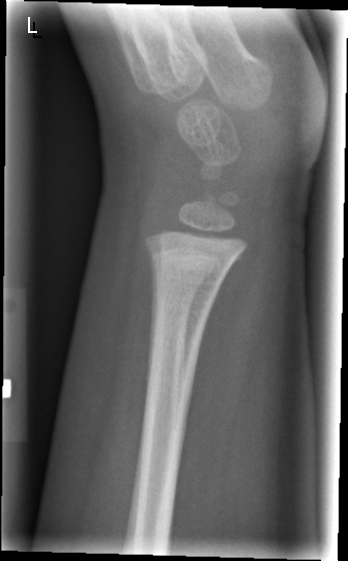 Left wrist XR · lateral · girl, 3 yo · index exam · acquired on Siemens
Fx: none.